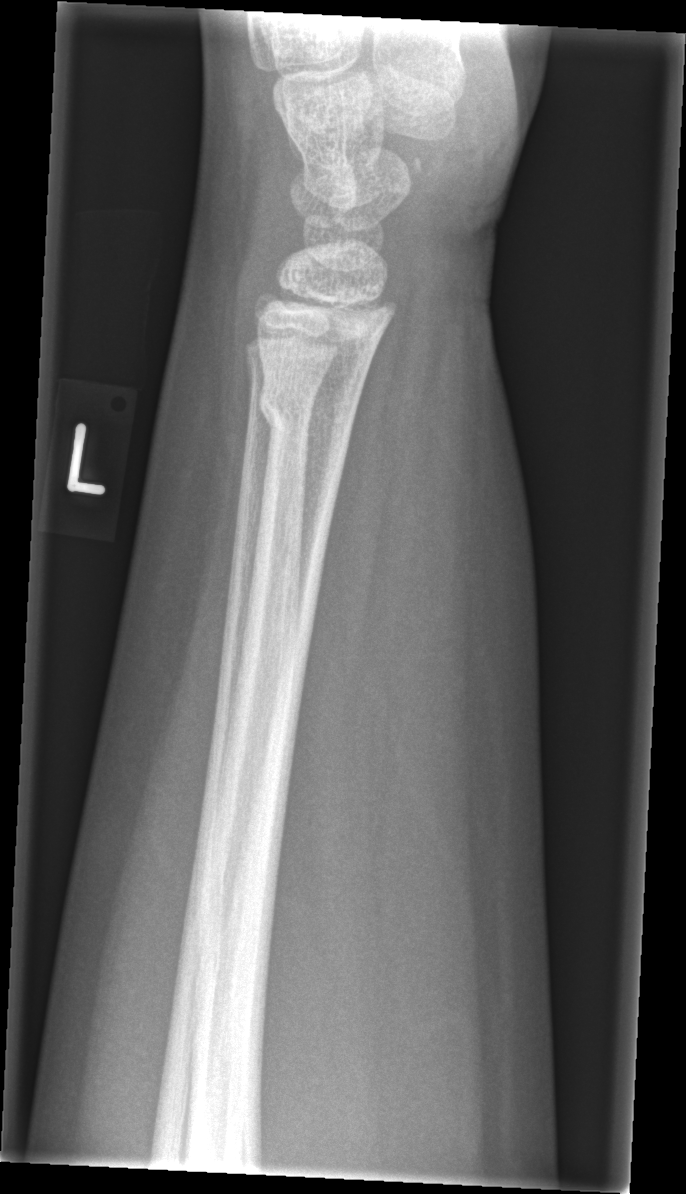
Lat, left wrist X-ray, 8.8-year-old male, presentation radiograph.
(pixel coordinates, top-left origin, xyxy)
Q: Is there a fracture?
A: Fx identified at 254 378 365 438
Q: AO code?
A: AO/OTA classification: 23r-M/2.1